Rt wrist X-ray, PA/AP view, boy, 12.7 yo, image 101.7 mm wide
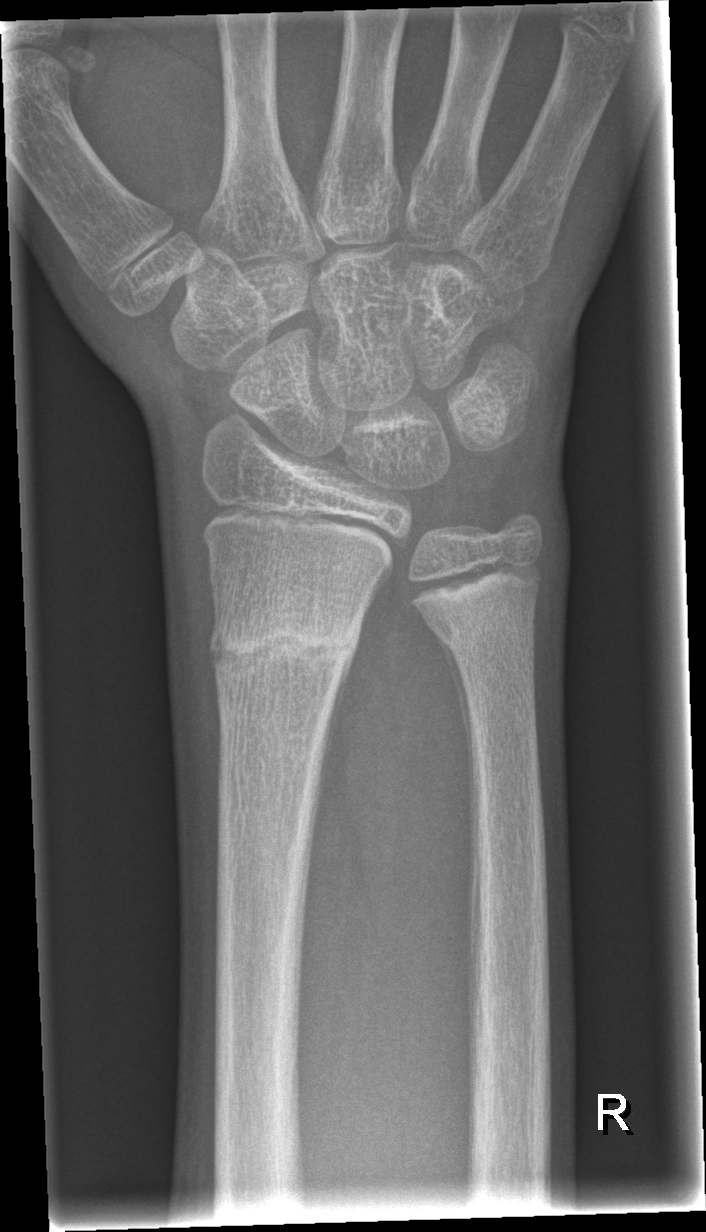

Fracture classified AO/OTA 23-M/3.1. Fx — [x1=203, y1=602, x2=365, y2=690] [x1=431, y1=585, x2=543, y2=661].